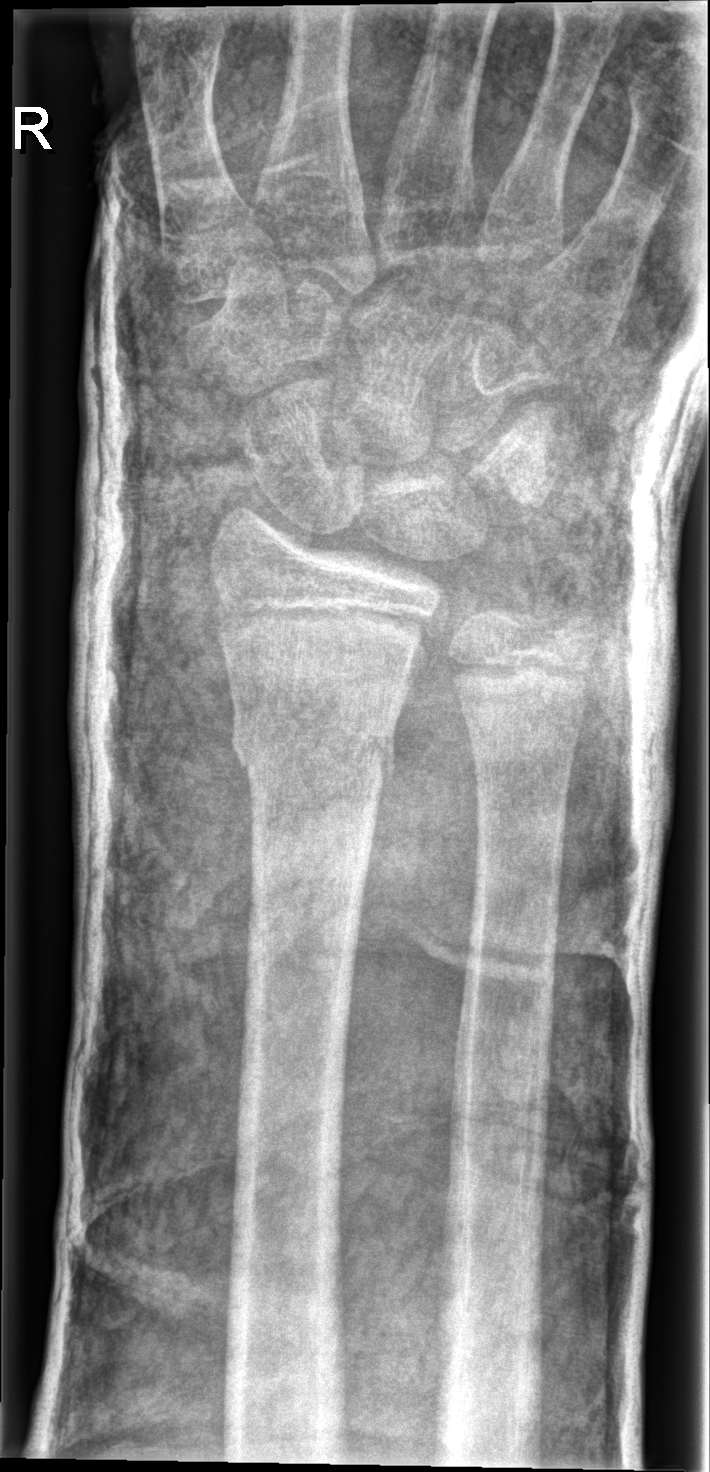 Right wrist pediatric wrist radiograph, AP view, age 12 y, male, follow-up study, image size 710x1472:
FINDINGS: Bone fracture: [x1=229, y1=703, x2=401, y2=786].